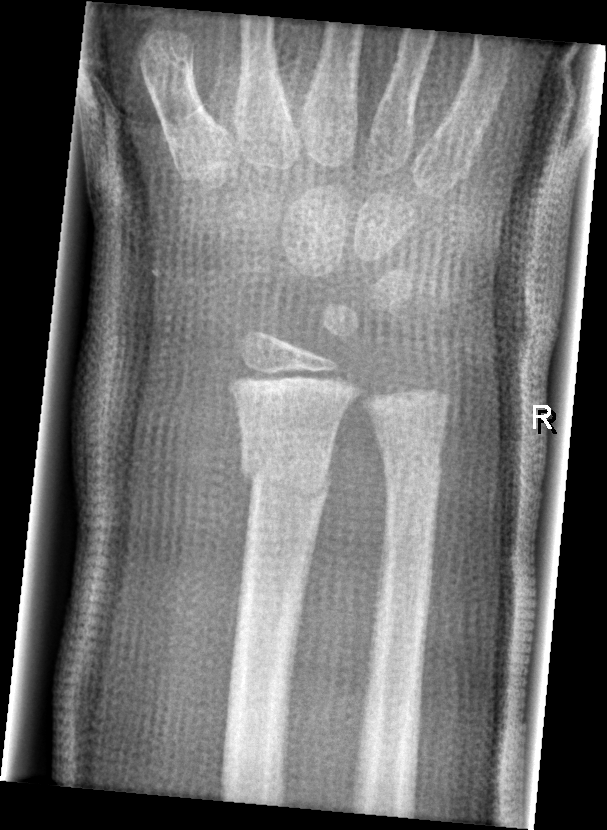

Rt wrist X-ray · frontal view · in cast —
(boxes as x1,y1,x2,y2 (top-left / bottom-right, pixel units))
Q: AO code?
A: AO/OTA classification: 23r-M/3.1; 23u-M/2.1
Q: Locate any fractures.
A: Bone fracture: 238,443,333,514; 380,440,447,490